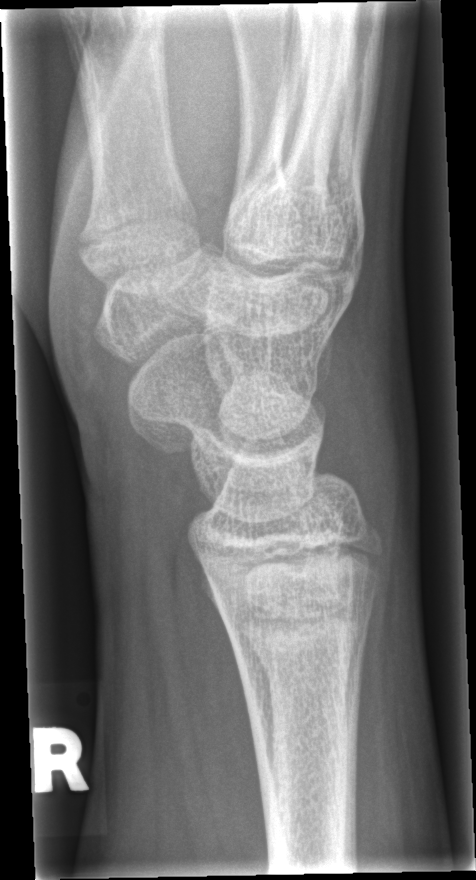 R pediatric wrist radiograph, lateral, 16-year-old boy, detector: Siemens.
Fracture present, but no bounding box because it is not clearly seen in this view. Fracture classified AO/OTA 72B(b).